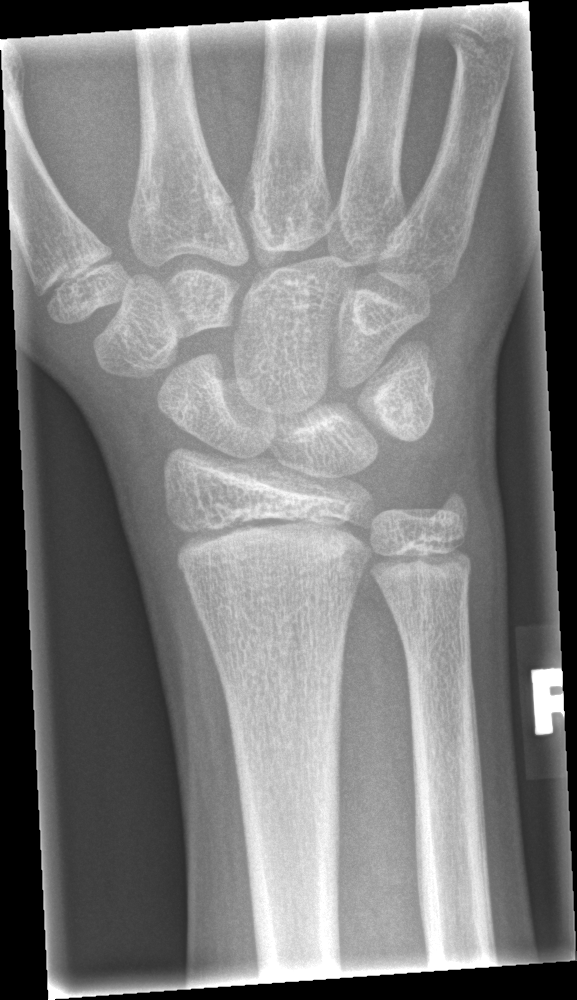 Frontal view; R wrist XR; age 12.6 y, male; presentation radiograph.
Fracture = none labeled